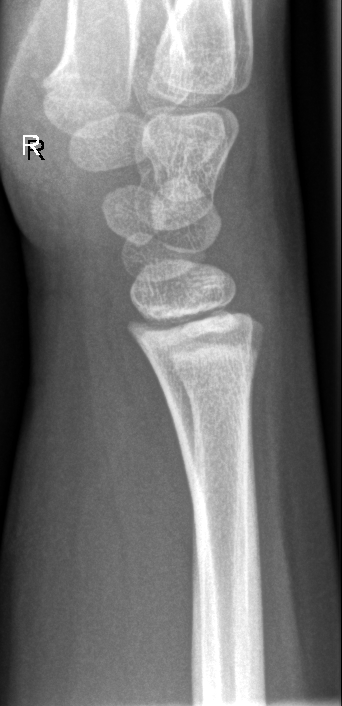
Right wrist plain film · lateral projection —
Q: Is there a fracture?
A: No Fx annotated